Lateral, Rt wrist plain film, 13.4-year-old boy: 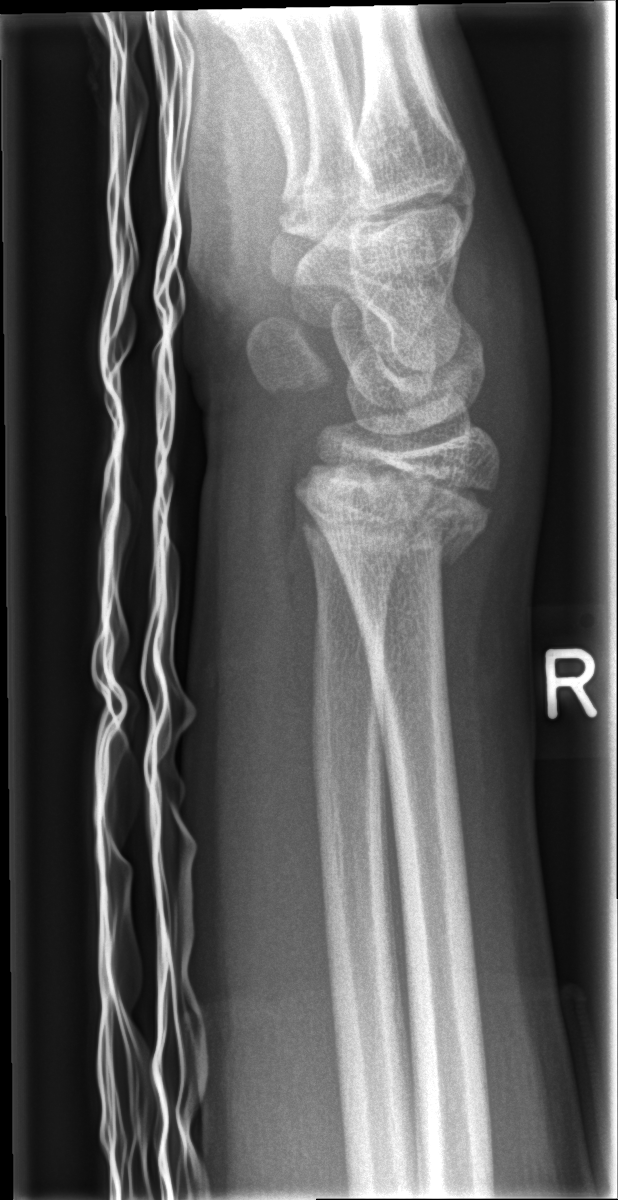
One soft-tissue swelling at <483,199>-<556,430>.
Fx identified at <294,471>-<497,571>.